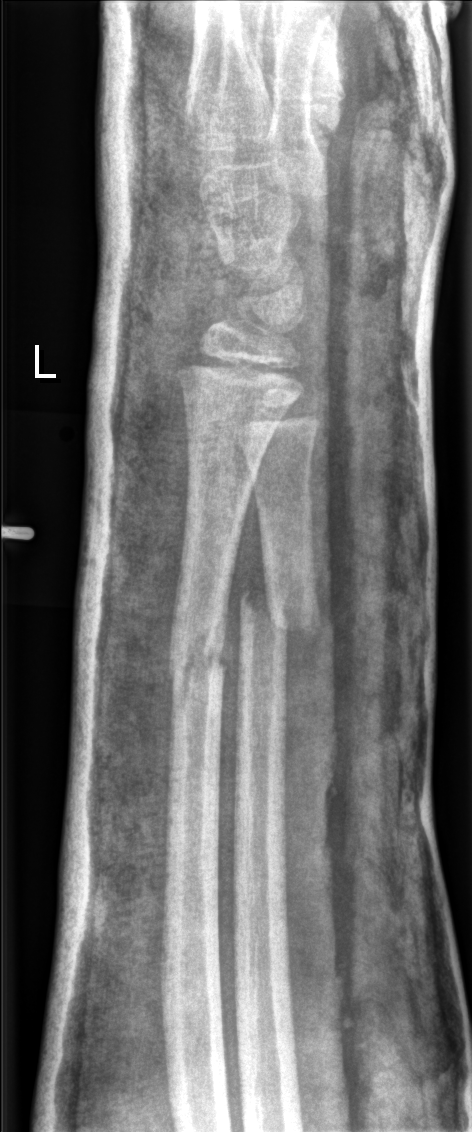
Left wrist pediatric wrist radiograph; lat projection; pediatric patient (male, age 8.2); follow-up
- Bounding boxes in image-pixel xyxy.
- AO code 23-M/3.1.
- Fx: [238, 582, 325, 646]; [163, 625, 230, 706].